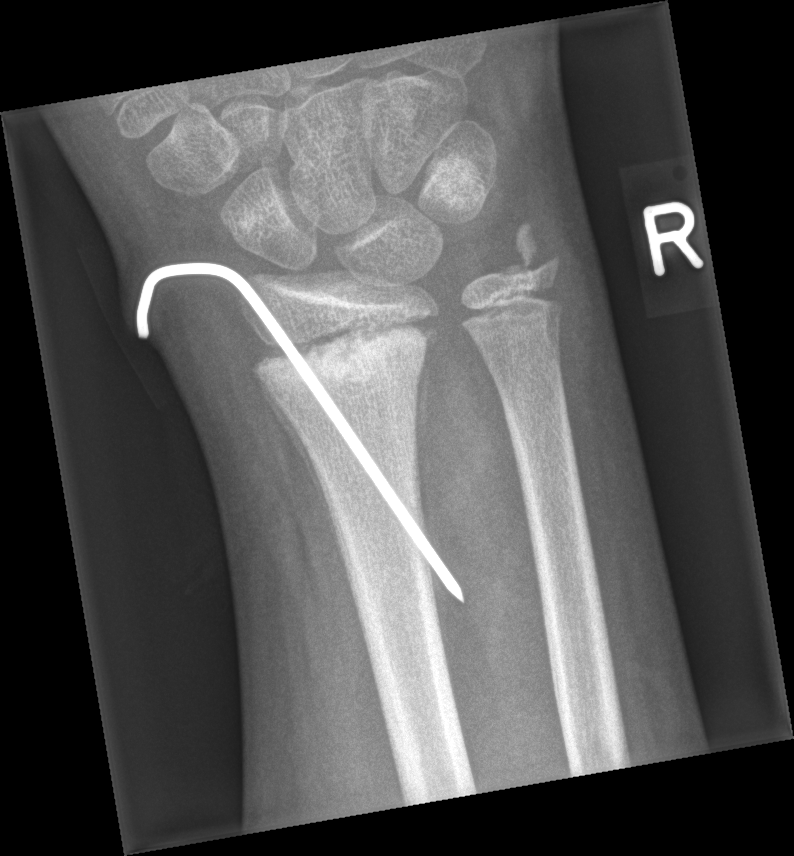
Right plain radiograph of the wrist, AP, age 10.4 y, boy, follow-up study
(boxes as x1,y1,x2,y2 (top-left / bottom-right, pixel units))
Q: Is there periosteal reaction?
A: Two periosteal reaction at (256, 375, 361, 629) (415, 336, 439, 552)
Q: Is there a fracture?
A: Fracture identified at (253, 308, 443, 402), (496, 220, 567, 289)
Q: What is the AO/OTA classification?
A: AO code 23r-E/2.1; 23u-E/7
Q: Any metal present?
A: Metal identified at (134, 266, 465, 601)